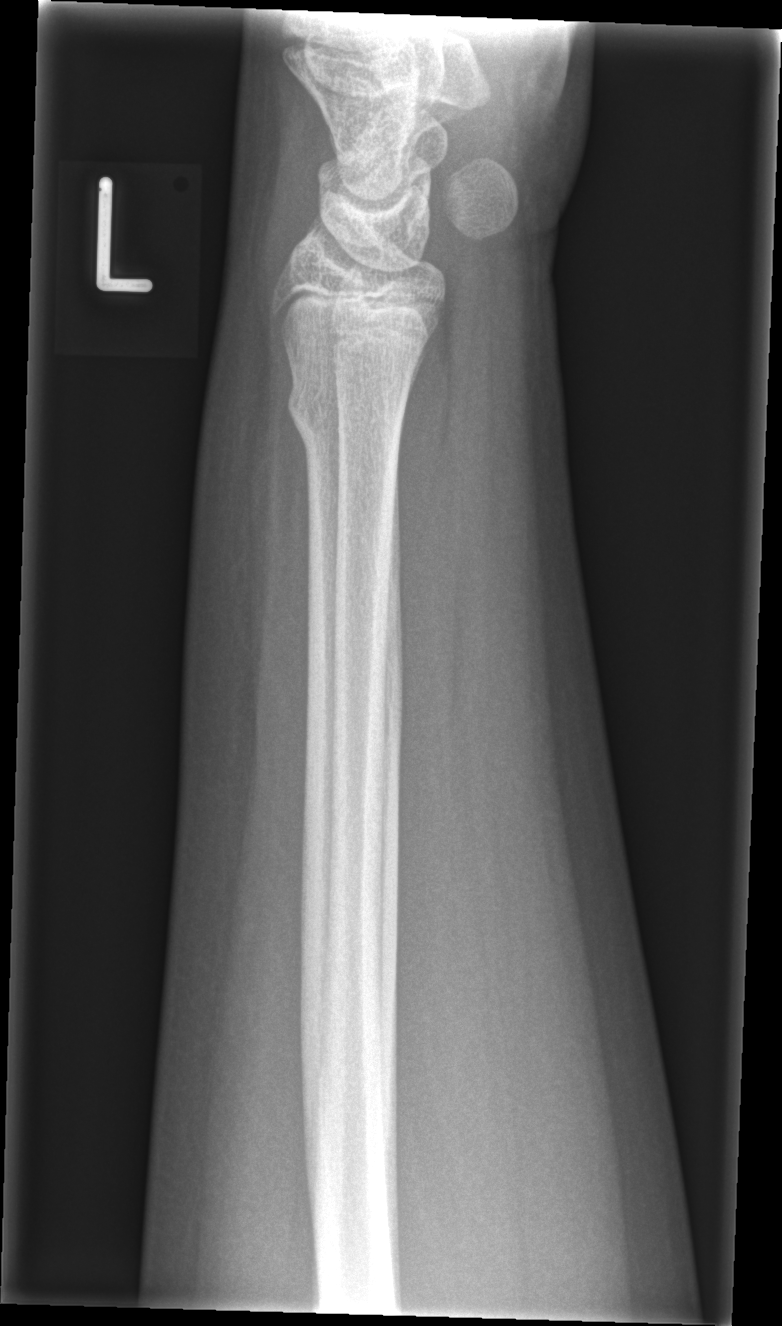

Left wrist plain film; lateral view; image width 112.6 mm:
FINDINGS: One soft-tissue swelling at (left=188, top=312, right=309, bottom=721). One Fx at (left=285, top=376, right=408, bottom=450). AO/OTA classification: 23r-M/2.1.